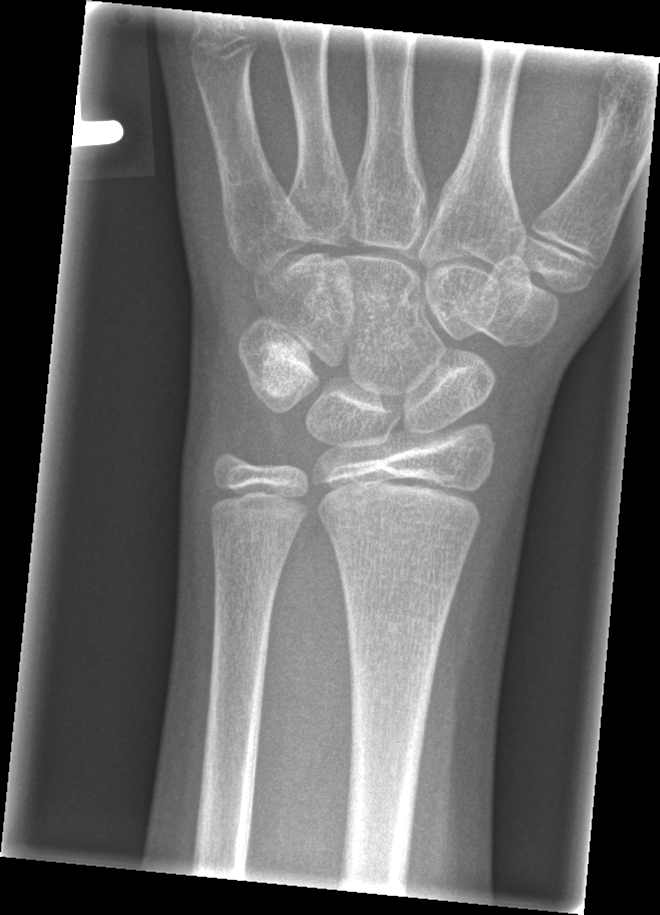
AP projection · Lt wrist plain film · girl, 10.9 yo · initial study.
• No fracture annotation.